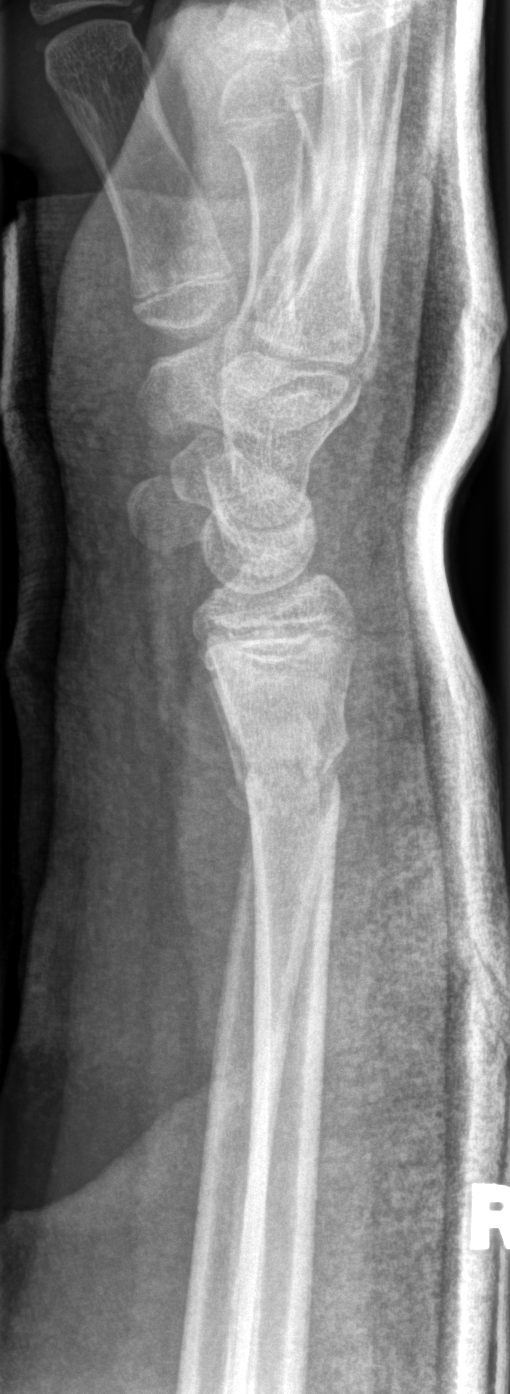 Lat · R pediatric wrist radiograph · male, 16.4 yo · imaged through cast.
FINDINGS — (coordinates are [x1, y1, x2, y2] in image pixels) Fx: bbox(222, 716, 355, 836).